Right wrist XR · lateral projection · 10.5y F · diagnosis uncertain · Siemens

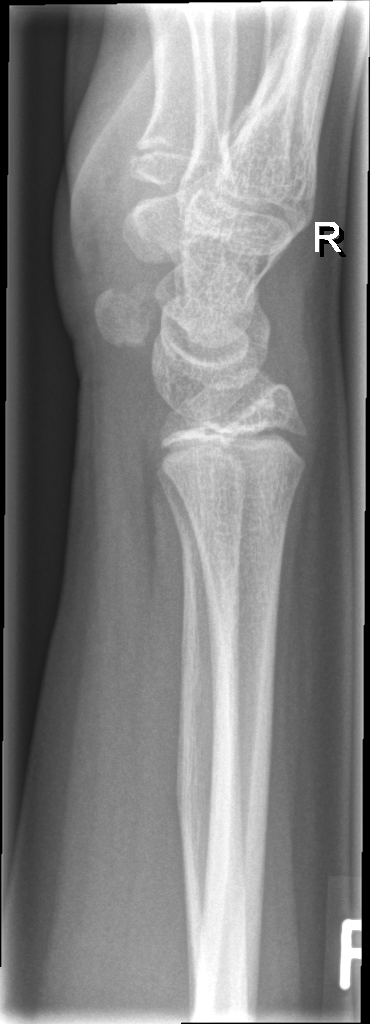

No Fx annotated.